Rt wrist X-ray, AP projection, 10.3y M, Siemens, 81.9 mm image width:
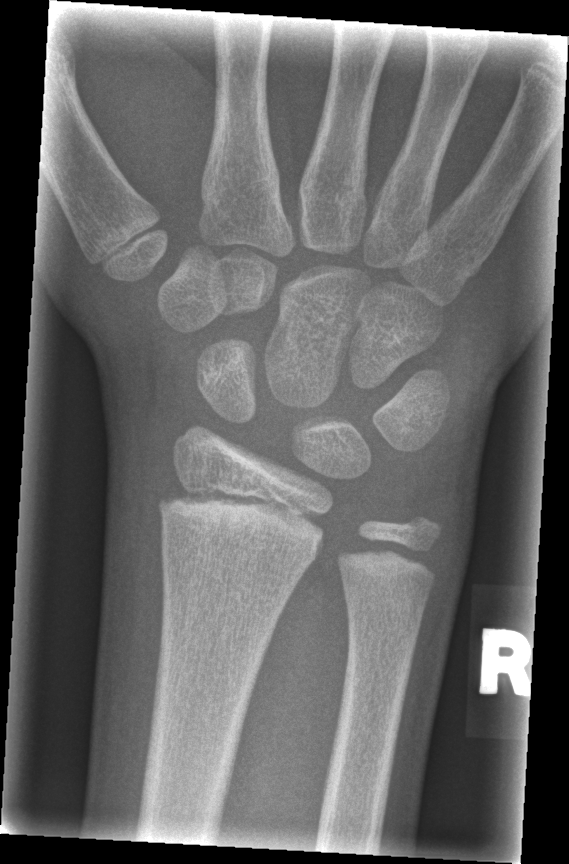 No fracture annotation.